L plain radiograph of the wrist · AP · cast in situ — 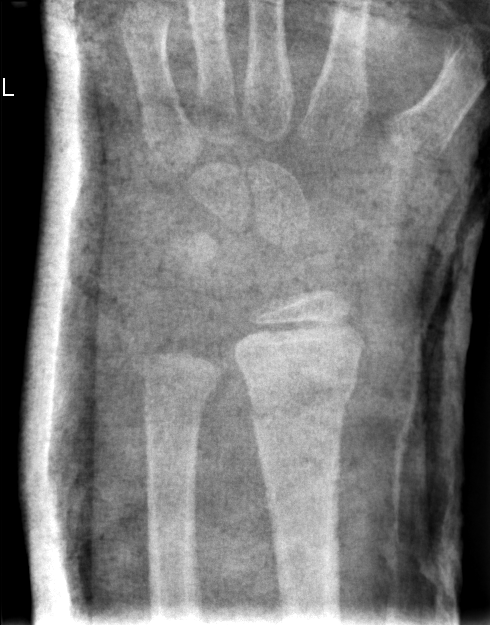 Fracture: (left=244, top=378, right=354, bottom=431), (left=135, top=381, right=214, bottom=411)